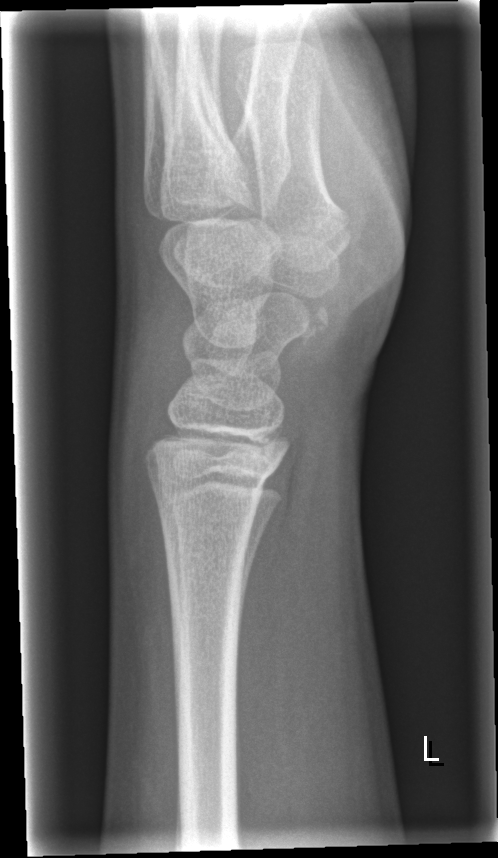 Lat view | left wrist radiograph | 11y M —
No fracture annotation.